Rt wrist radiograph · lateral view · pediatric patient (female, age 14.5) · image size 384x986 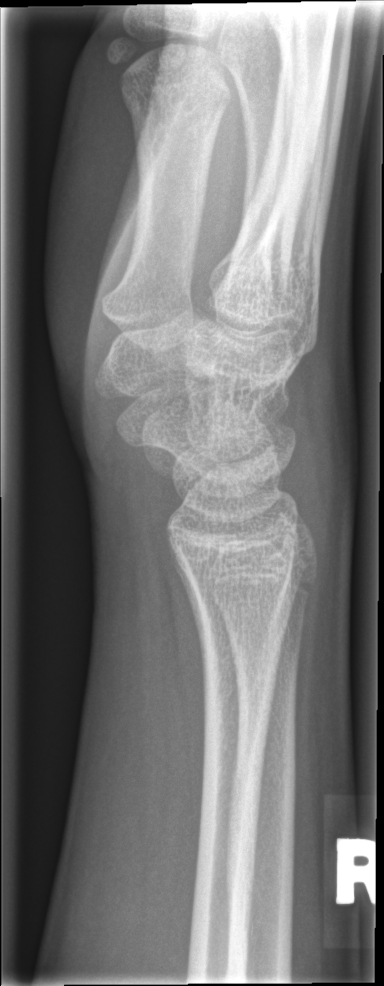

fracture: none labeled